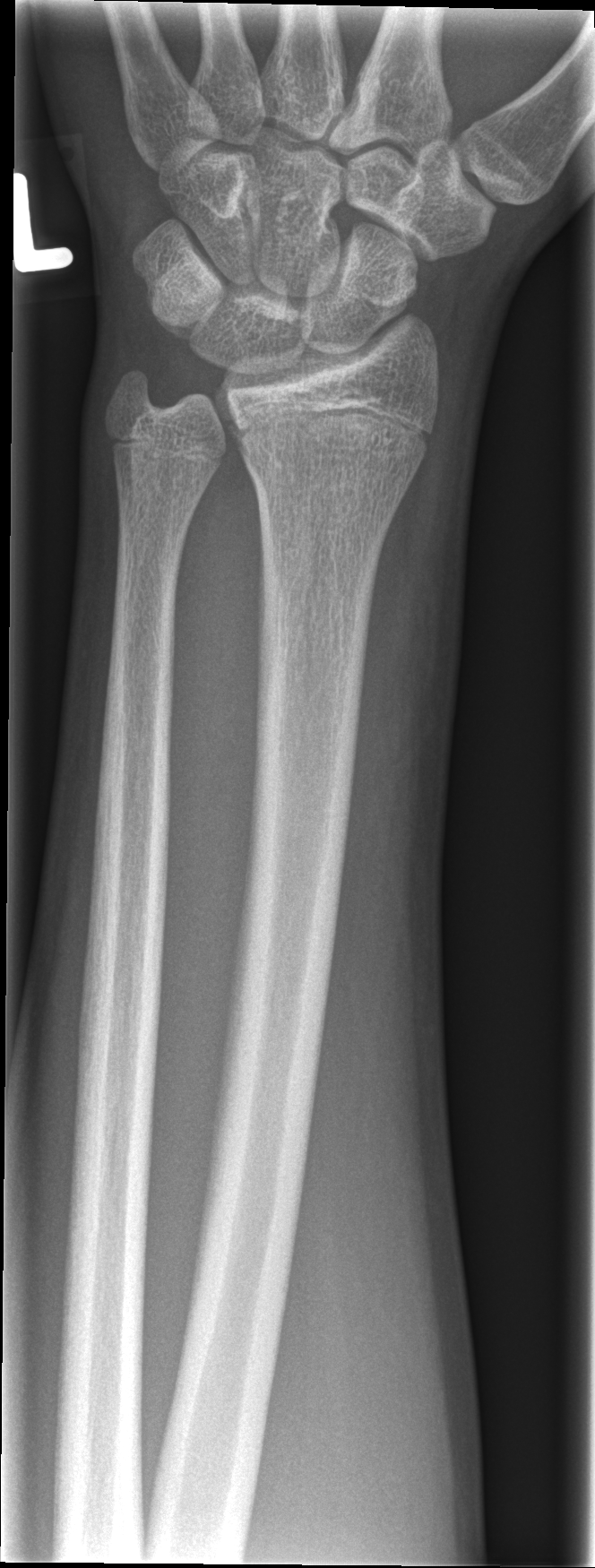

Left wrist X-ray | posteroanterior projection | index exam —
Fracture = none labeled